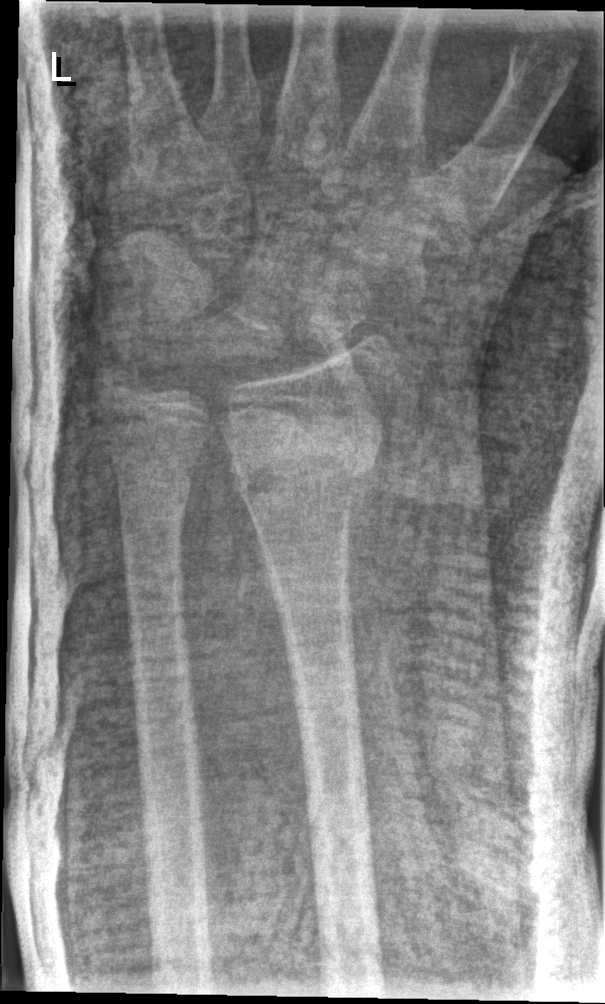

PA view; left wrist XR; pediatric patient (female, age 11.2); image width 87.1 mm —
Findings: AO code 23r-M/3.1; 23u-M/2.1; 23u-E/7. Three bone fractures at 221,418,384,519
  111,465,194,531
  88,357,145,410.